Left pediatric wrist radiograph | PA view | follow-up | cast in situ.

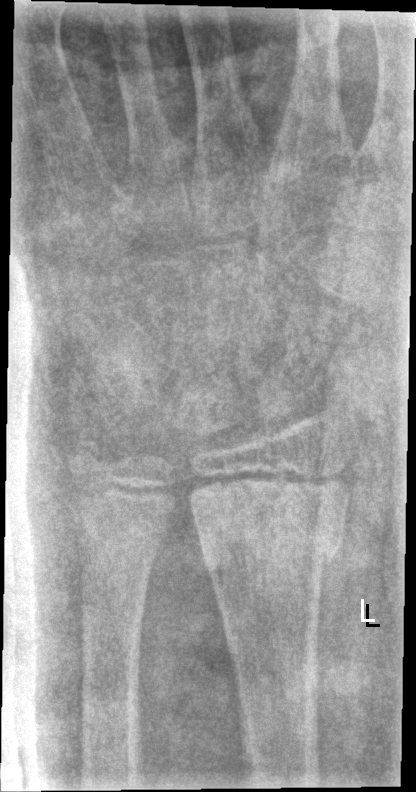 {"_coords": "pixel coordinates, top-left origin, xyxy", "ao": "23r-E/2.1; 23u-E/7", "fracture": "189 503 348 585 | 63 434 127 498"}